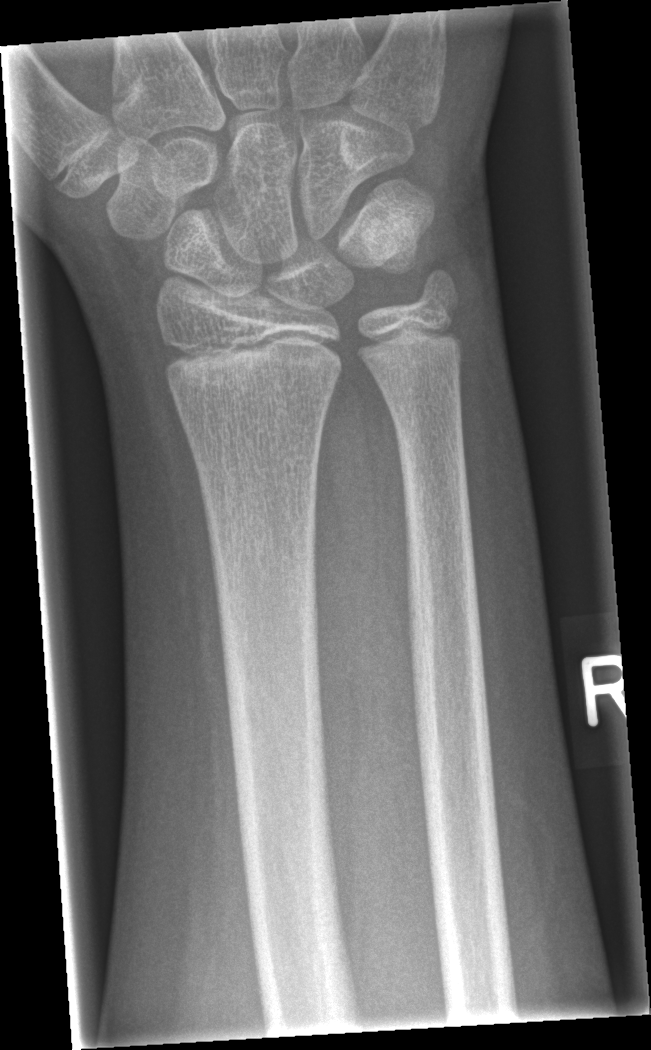
PA/AP projection; R wrist plain film; pediatric patient (boy, age 12.5); acquired on Siemens —
Fracture: none labeled.